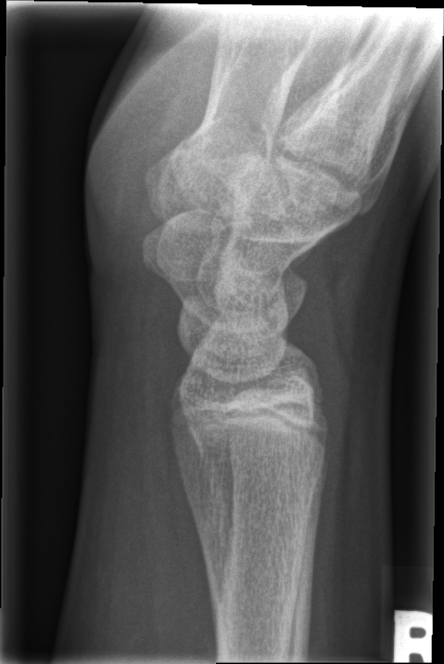 Lat · right wrist X-ray · index exam · 444 x 664 px —
Fracture: none labeled.